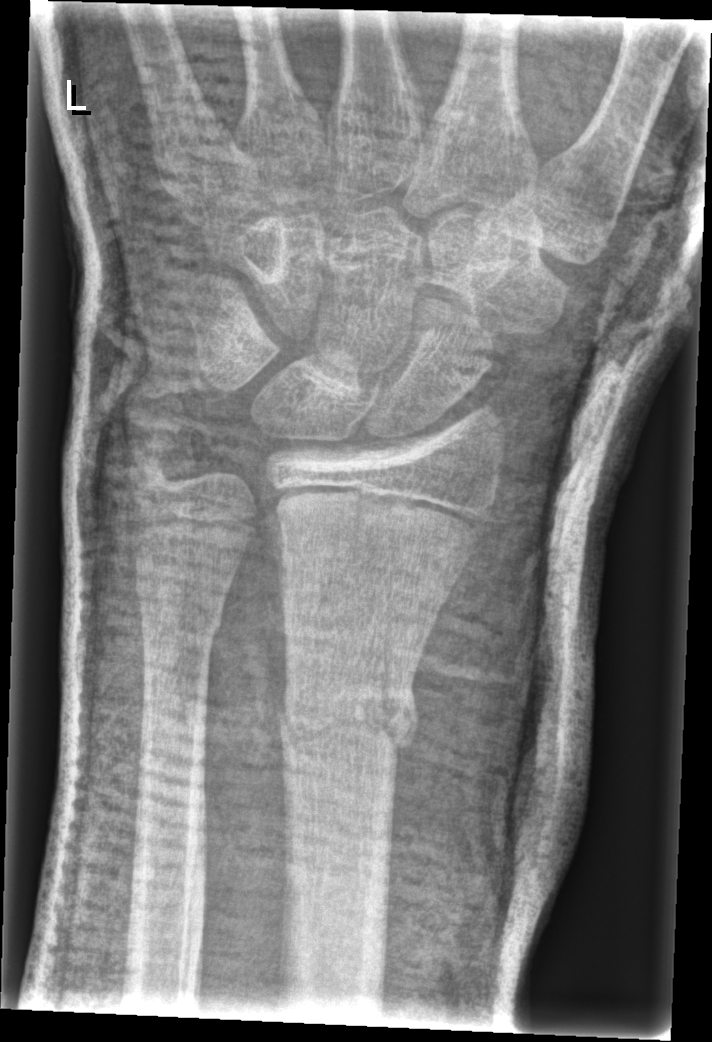
AP view | Lt wrist radiograph | age 14.7 y, boy | follow-up | in cast —
Bone fractures — (272, 660, 423, 780); (132, 594, 230, 660). Fracture classified AO/OTA 23r-M/3.1; 23u-M/2.1; 23u-E/7.